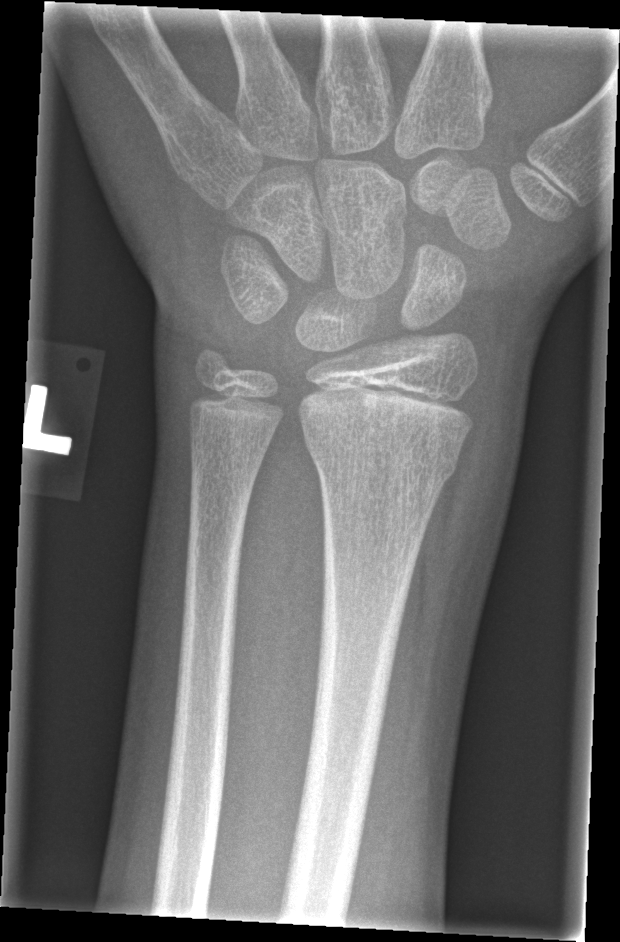

AP projection; L wrist X-ray; age 11.8 y, male; image width 89.3 mm —
Fracture — bbox(302, 433, 464, 489). AO code 23r-M/2.1.